Lt wrist plain film | lateral projection | subsequent exam —

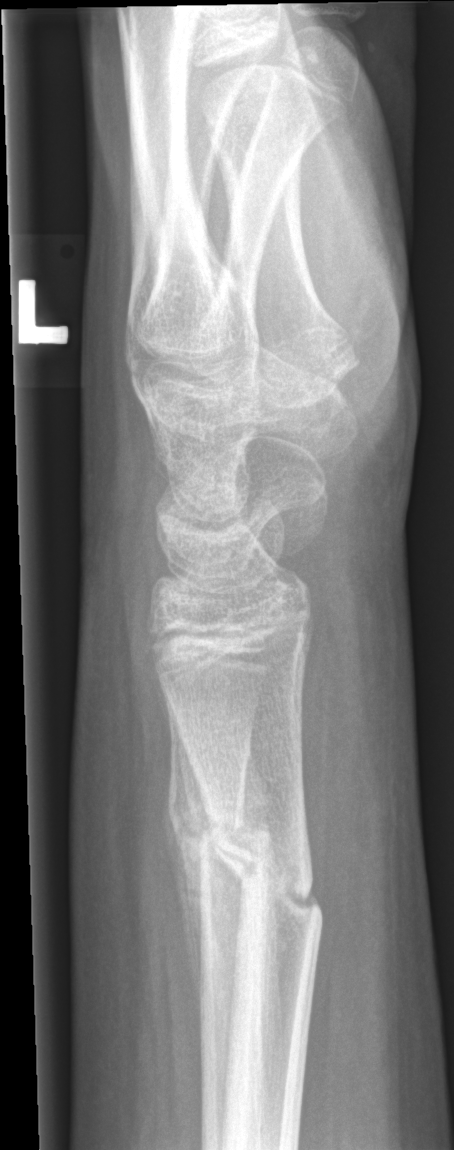
(boxes as x1,y1,x2,y2 (top-left / bottom-right, pixel units))
Fx = (left=207, top=810, right=327, bottom=942); (left=168, top=792, right=280, bottom=867)
osteopenia = present
periosteal thickening = (left=164, top=688, right=211, bottom=1023)